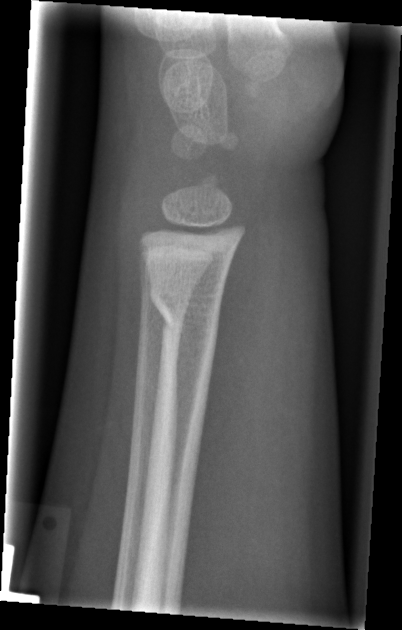 Left wrist X-ray; lateral view; 4y F; image 57.9 mm wide
  ao: 23r-M/2.1
  fracture: 146 276 222 340